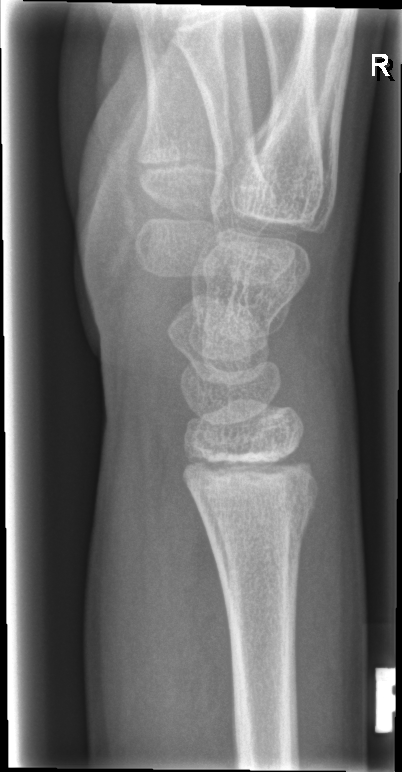 Right wrist XR · lateral view.
pronatorsign: (141, 414, 240, 769)
fracture: 1 @ (190, 473, 324, 564)
ao: 23r-M/2.1